Lt wrist XR; lat view; pediatric patient (male, age 13.3); detector: Siemens; 658 x 1124 px
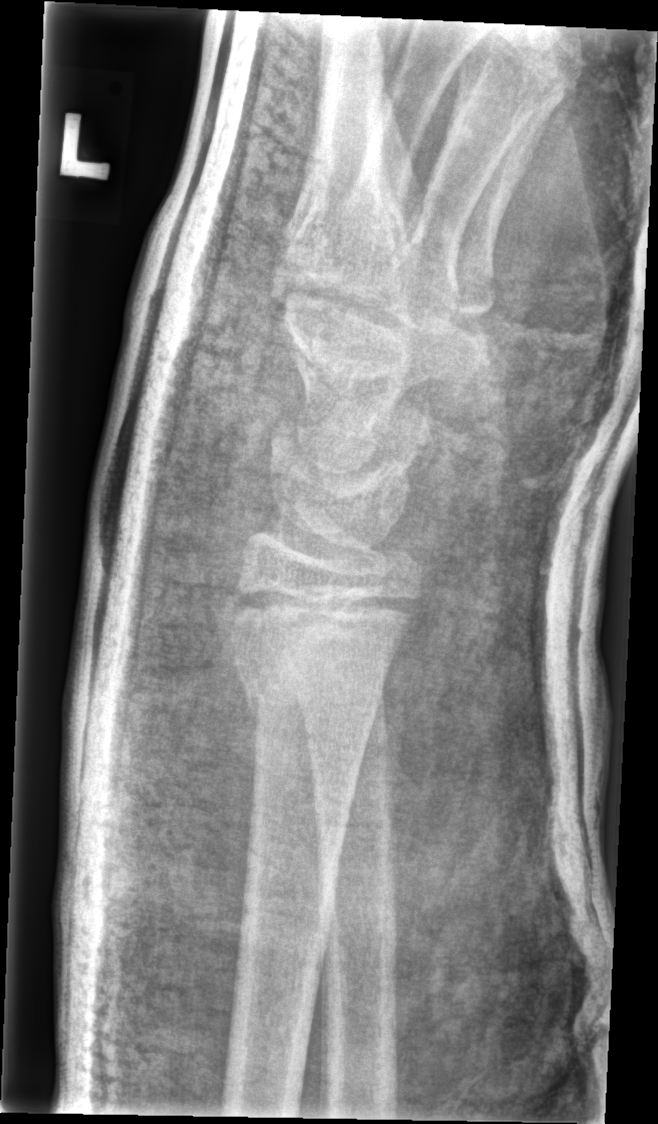

Pixel coordinates, top-left origin, xyxy.
One fracture at <232,659>-<389,739>.